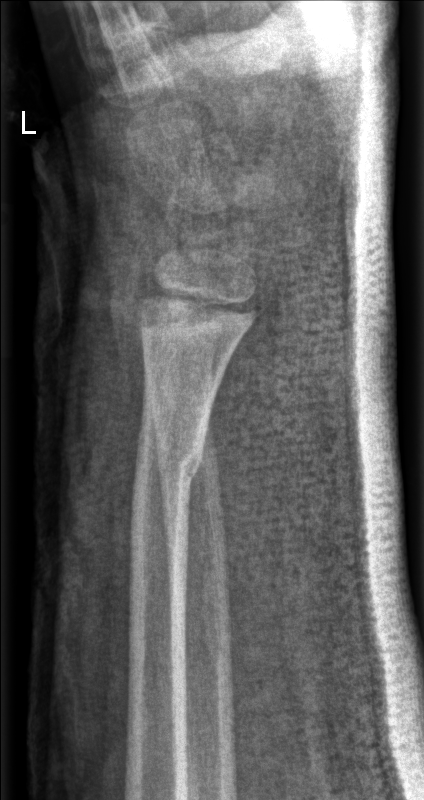
Lateral projection; Lt wrist plain film; follow-up; cast in situ; image size 424x800.
Findings: One Fx at 128 428 205 488.